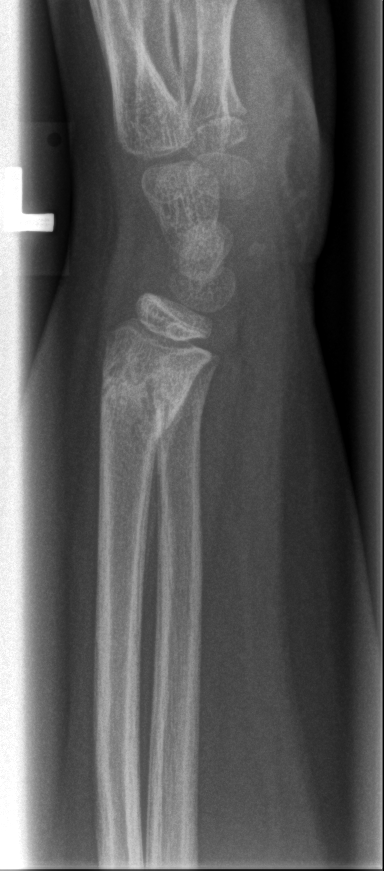

L wrist plain film | lat projection | pediatric patient (girl, age 6.4) | follow-up:
Pixel coordinates, top-left origin, xyxy.
One Fx at <99,349>-<196,435>.
Periosteal new bone — <145,383>-<194,526>.